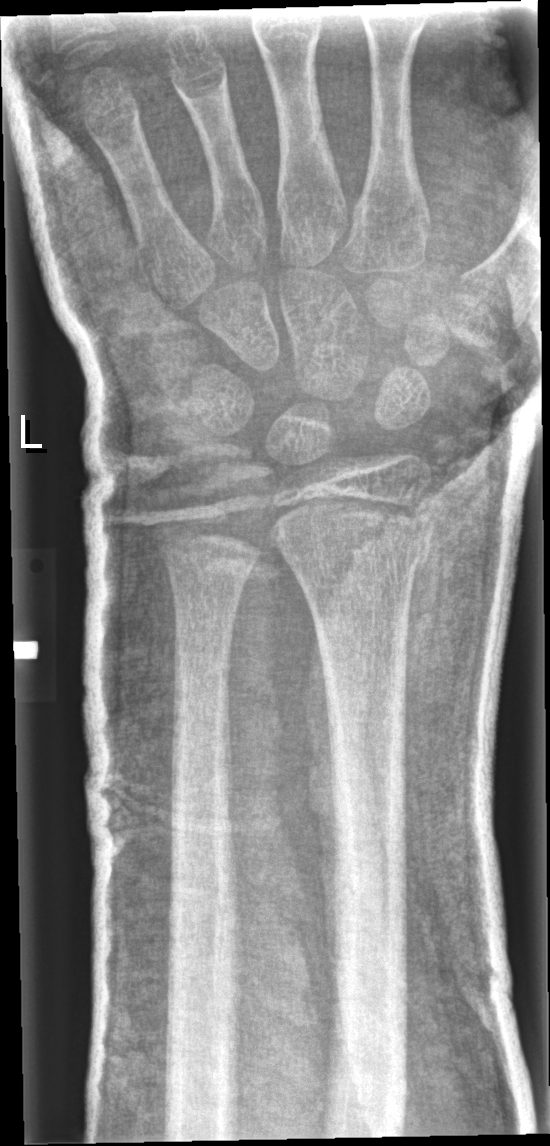

AP projection · L wrist radiograph · 9.5y M.
Coordinates are [x1, y1, x2, y2] in image pixels. Fx identified at (left=272, top=498, right=439, bottom=581).